L wrist plain film | lat | image width 51.6 mm. 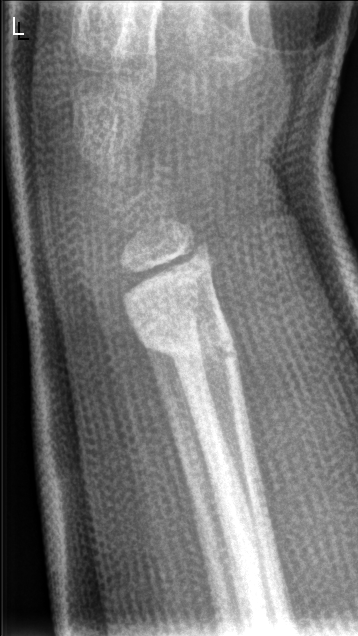

• AO code 23r-M/3.1.
• Fx — (left=141, top=302, right=243, bottom=366).